Frontal, L plain radiograph of the wrist, pediatric patient (male, age 10.9), imaged through cast
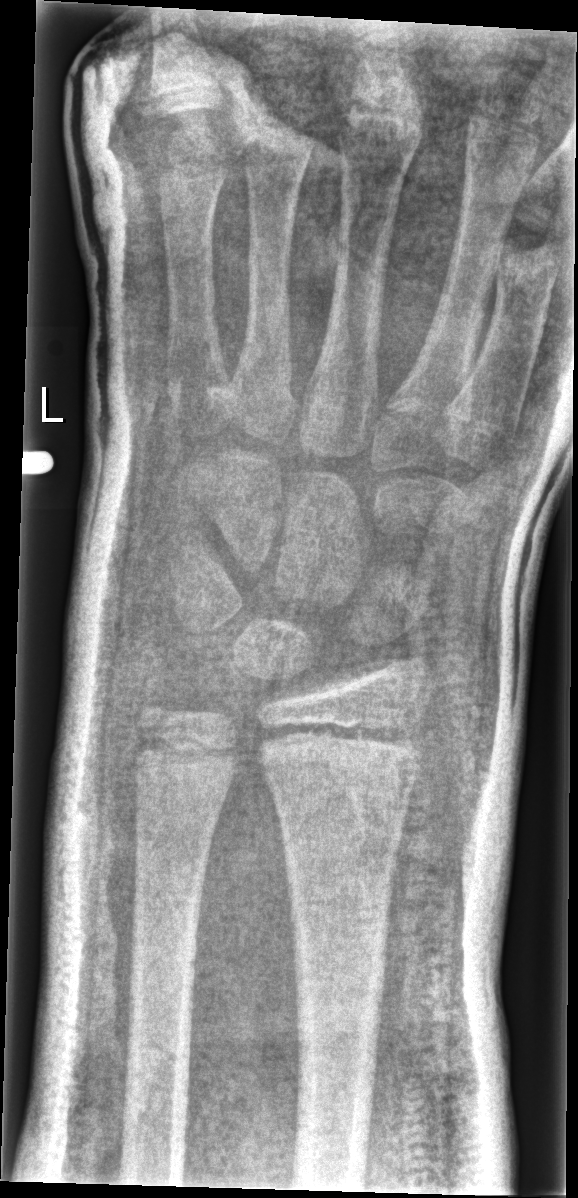

FINDINGS: Fracture present, but no bounding box because it is not clearly seen in this view.